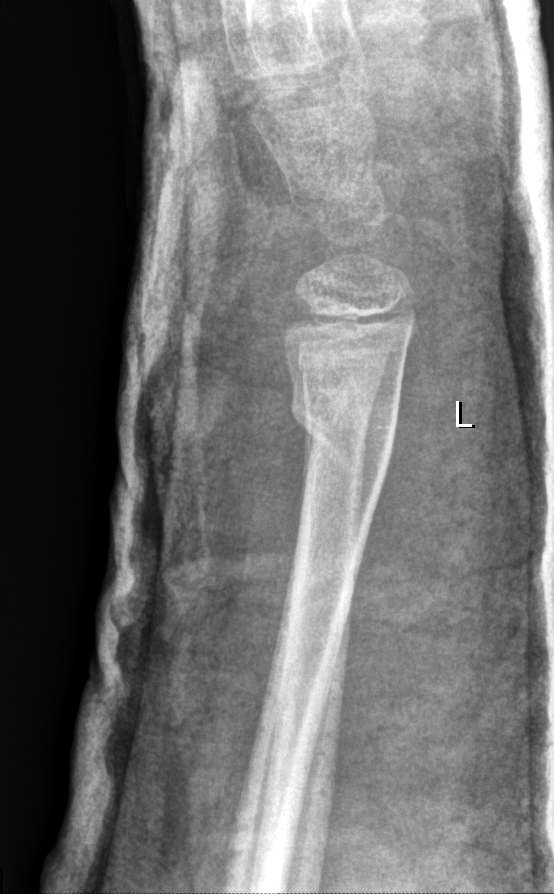
Left wrist XR, lat view, 8.1y M, imaged through cast, 554 by 894 pixels —
FINDINGS — Fx: <287,382>-<402,485>.